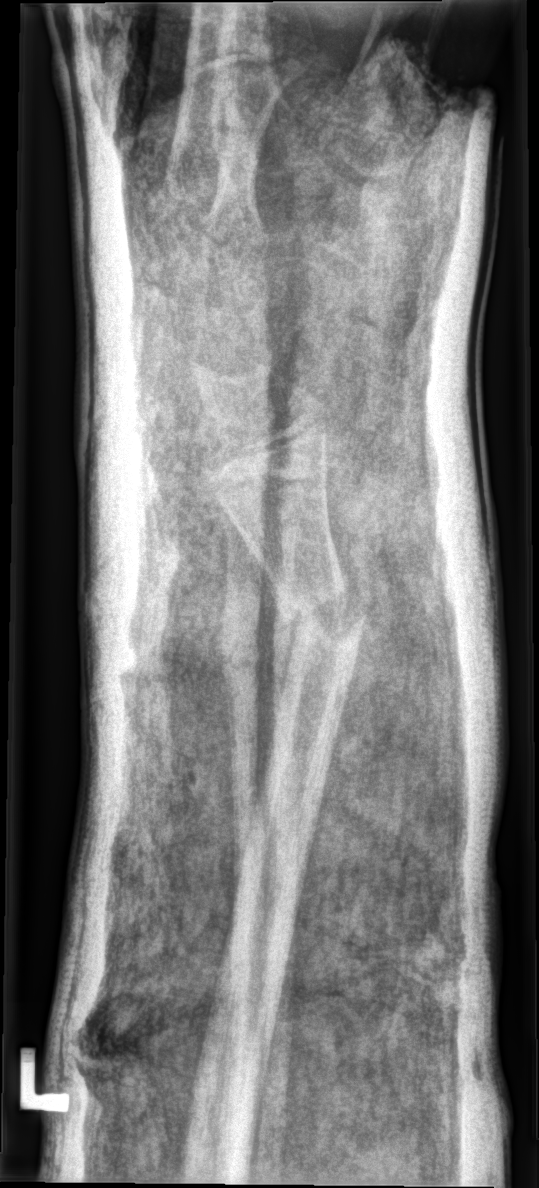
Left wrist radiograph; lateral view; cast present; detector: Siemens:
{
  "ao": "23-M/3.1",
  "fracture": "1 @ 280 575 368 662"
}